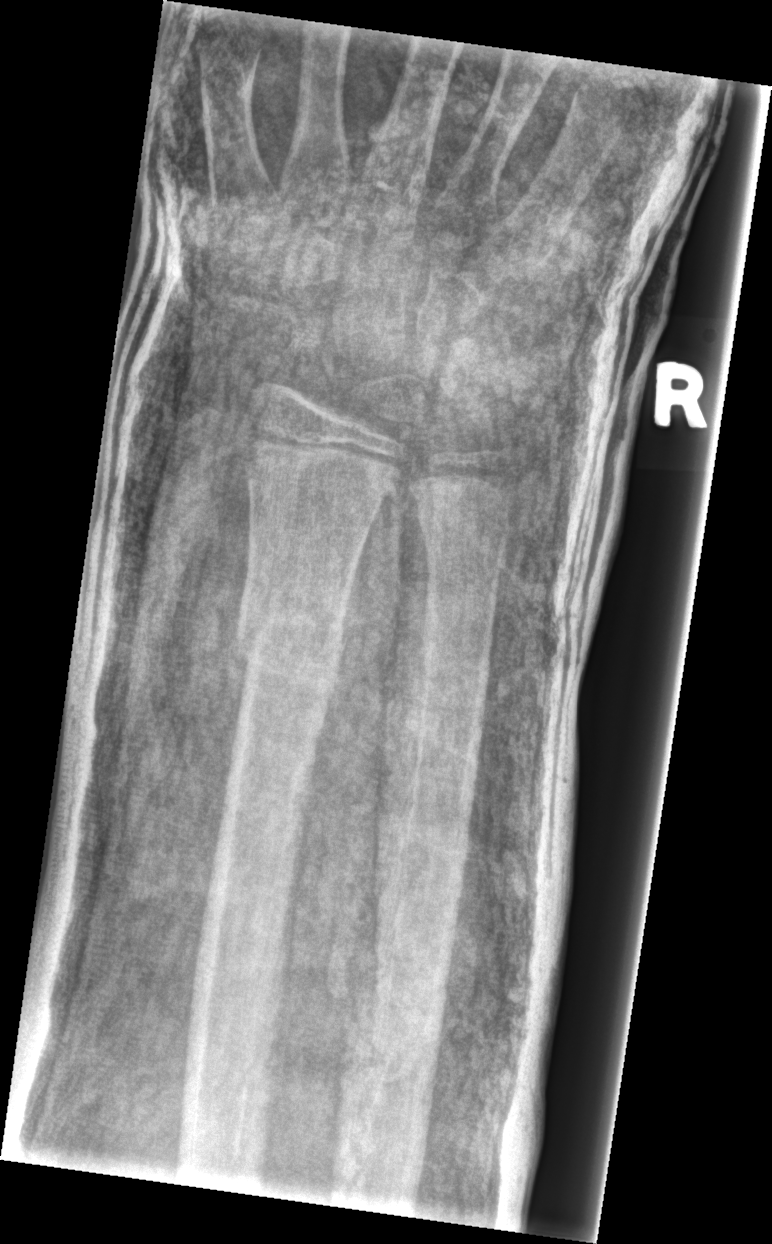

Frontal projection, right plain radiograph of the wrist, girl, 8.5 yo, cast in situ, 772 x 1244 px:
FINDINGS — Fx: bbox(233, 584, 350, 684); bbox(413, 497, 513, 555). Fracture classified AO/OTA 23r-M/3.1; 23u-M/2.1.